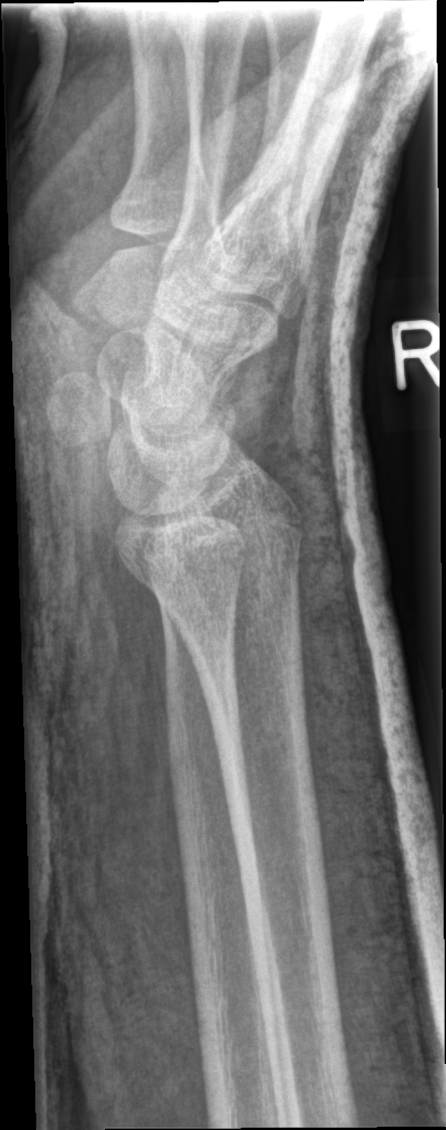

Lat, Rt pediatric wrist radiograph, pediatric patient (girl, age 15.7), in cast, acquired on Siemens —
Fx: none labeled